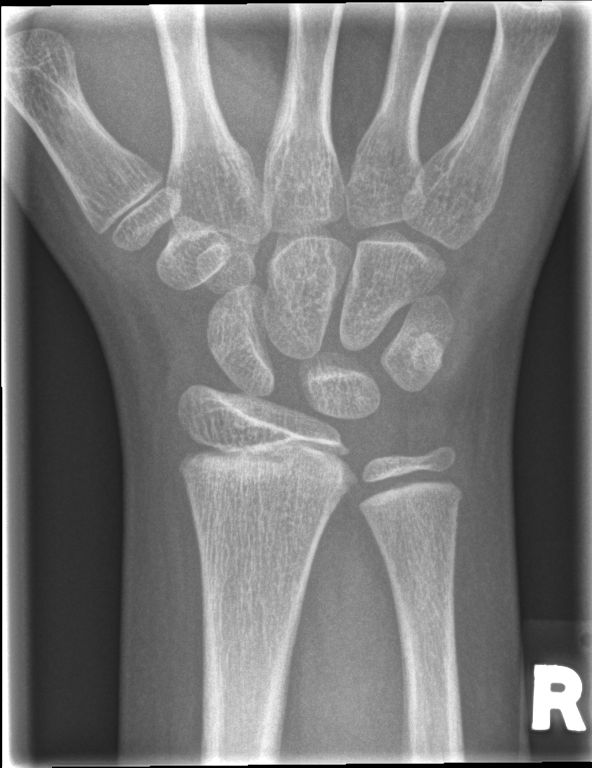

R pediatric wrist radiograph, posteroanterior view, 10.2-year-old boy, index exam:
No fracture bounding box.